Rt wrist plain film | lateral | age 11.5 y, male | cast in situ —

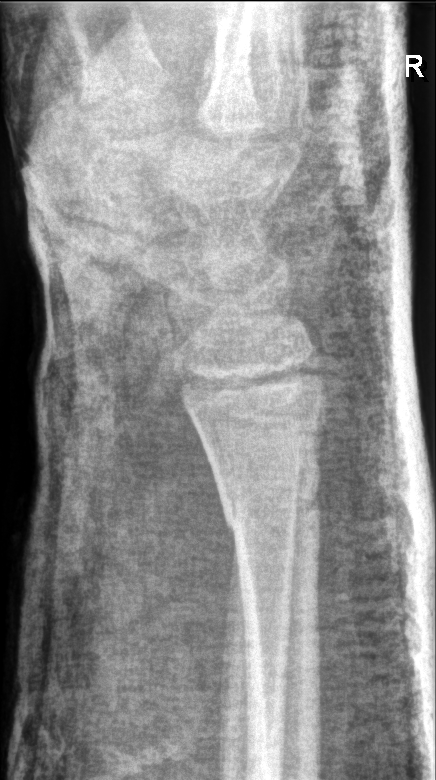
Fracture identified at bbox(217, 466, 324, 540).